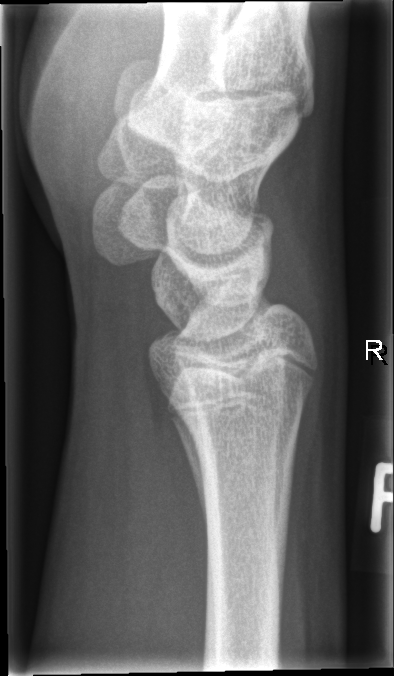
Right wrist pediatric wrist radiograph, lateral view, pediatric patient (female, age 13.9)
Fx: none labeled